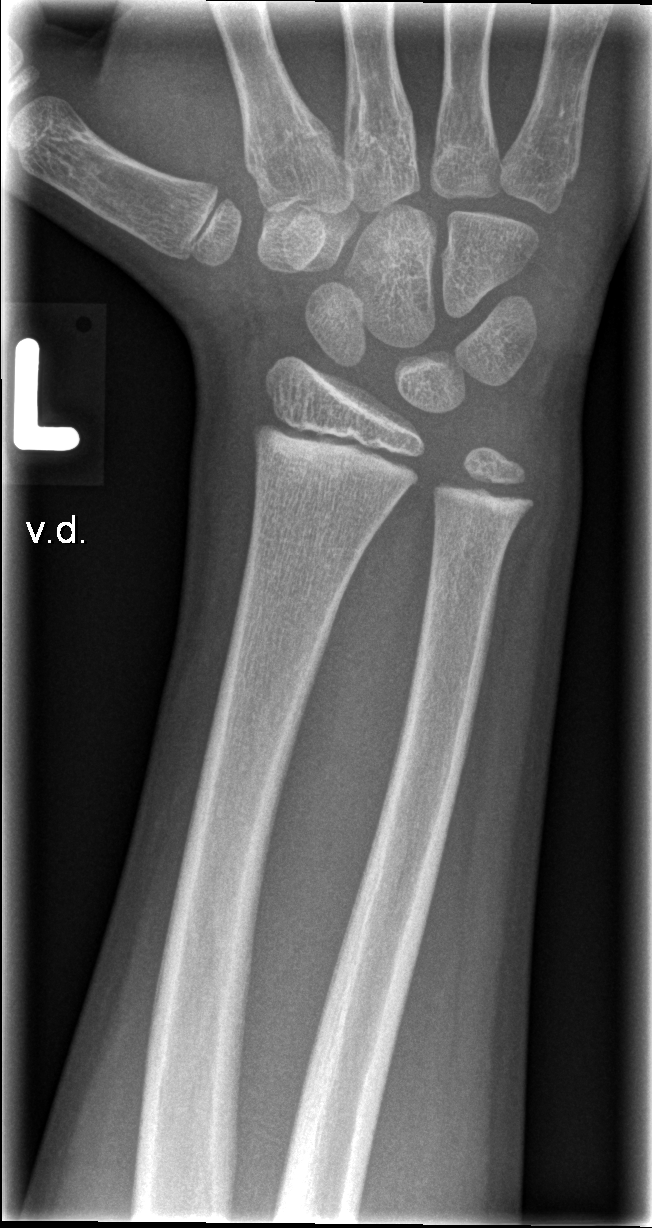

Posteroanterior view, Lt wrist radiograph, age 9.2 y, boy
Q: Fracture present?
A: No fracture labeled